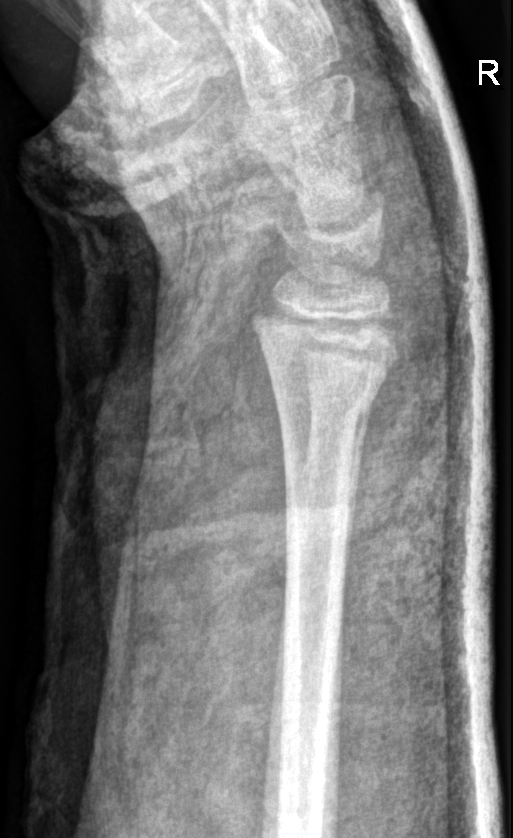 R wrist X-ray · lat projection · 9.5-year-old girl —
  ao: 23r-M/3.1; 23u-E/7
  fracture: 1 @ [x1=263, y1=367, x2=384, y2=439]